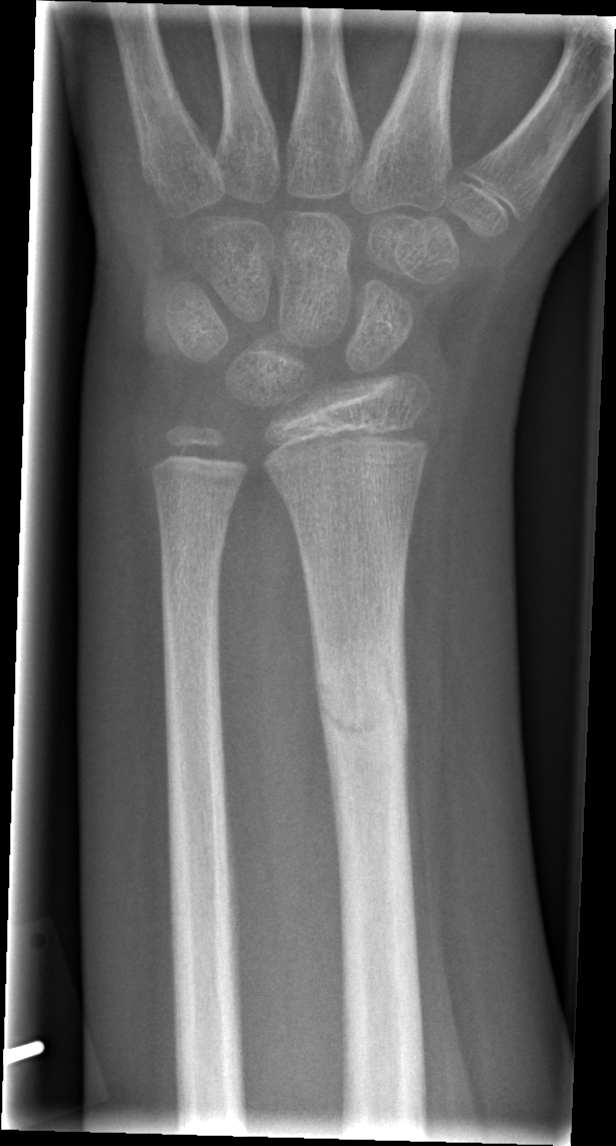 Left plain radiograph of the wrist | AP view | subsequent exam | Siemens:
Findings: (coordinates are [x1, y1, x2, y2] in image pixels) Bone fracture — (316, 652, 411, 756). AO code 22r-D/2.1.